Frontal view · Rt wrist XR · age 11.7 y, female —
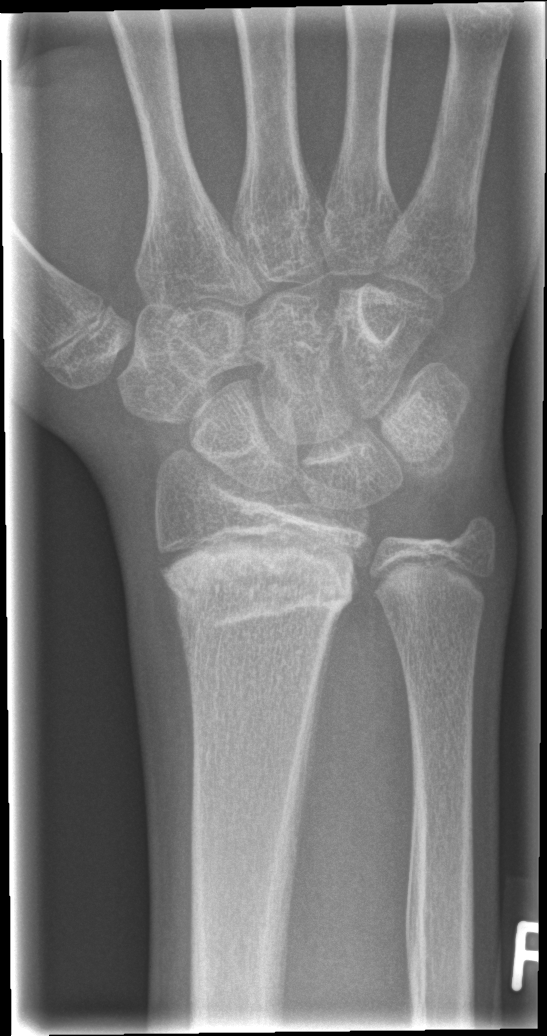

* Fx — <153,540>-<366,634>.
* Reduced bone mineral density.